Lat view · right wrist pediatric wrist radiograph · age 13.1 y, male · detector: Siemens —

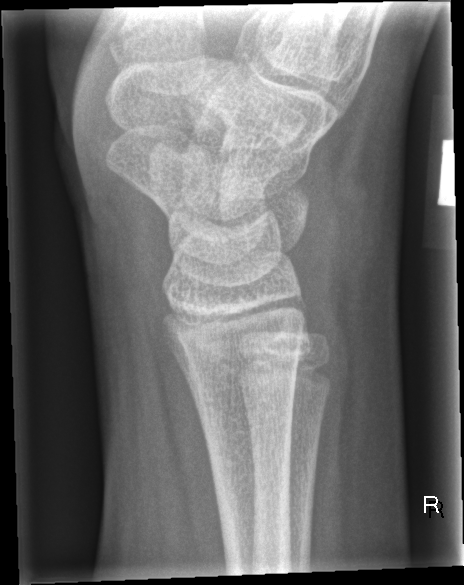 FINDINGS — No Fx annotated.